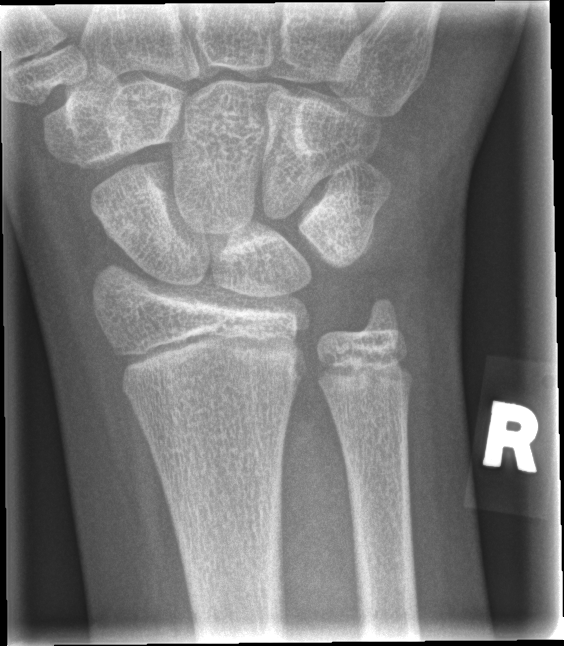
Rt wrist XR | PA view | 13.1-year-old boy | 564 by 646 pixels —
FINDINGS — No Fx annotated.